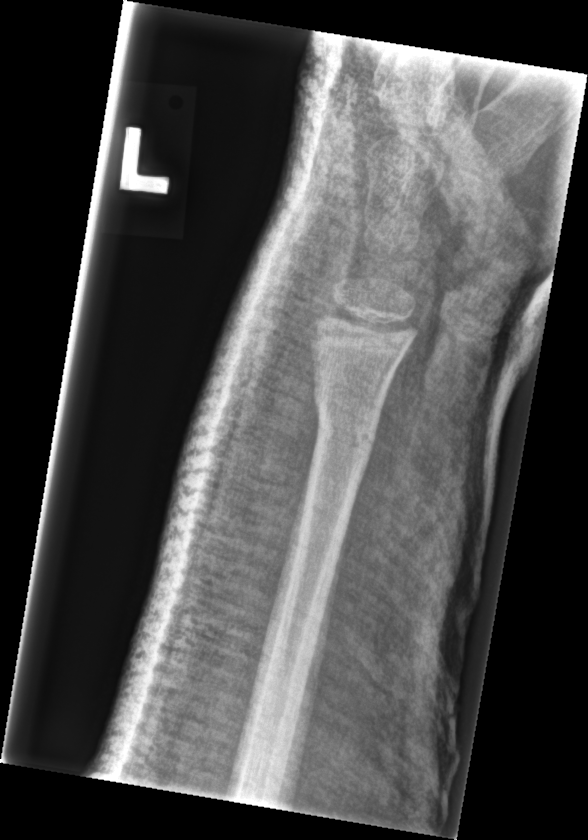

Lat projection | Lt wrist plain film | follow-up study | cast present —
- Bounding boxes in image-pixel xyxy.
- One bone fracture at bbox(310, 394, 380, 467).
- Fracture classified AO/OTA 23r-M/3.1.